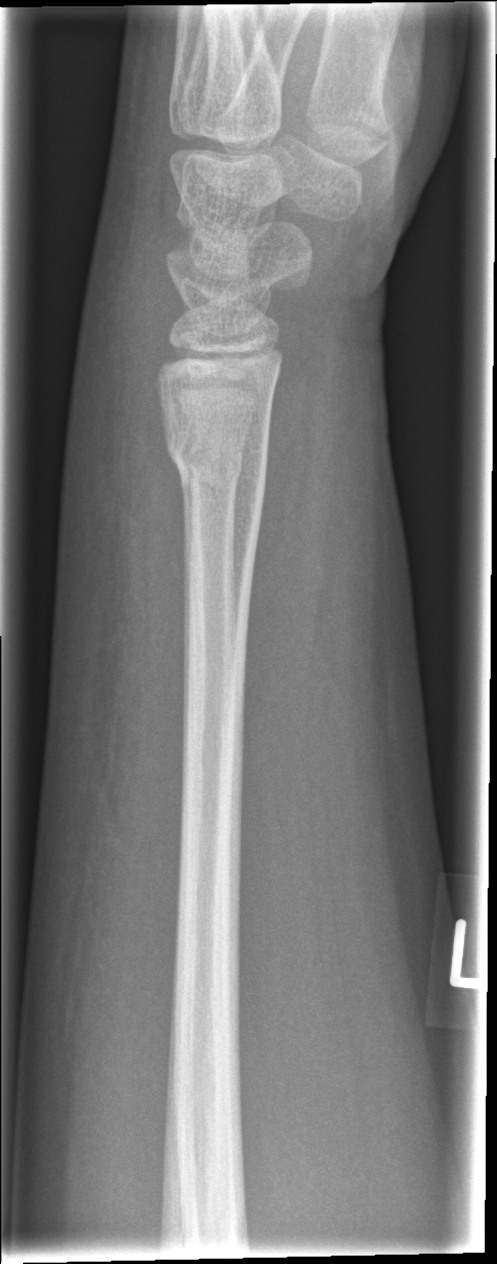

Lateral view; left wrist radiograph; 8.9y F:
AO code 23-M/2.1. One soft tissue abnormality at <57,216>-<187,833>. Fx identified at <161,422>-<270,514>, <175,443>-<249,503>.